L wrist plain film, lat view, male, 8.1 yo, cast in situ —

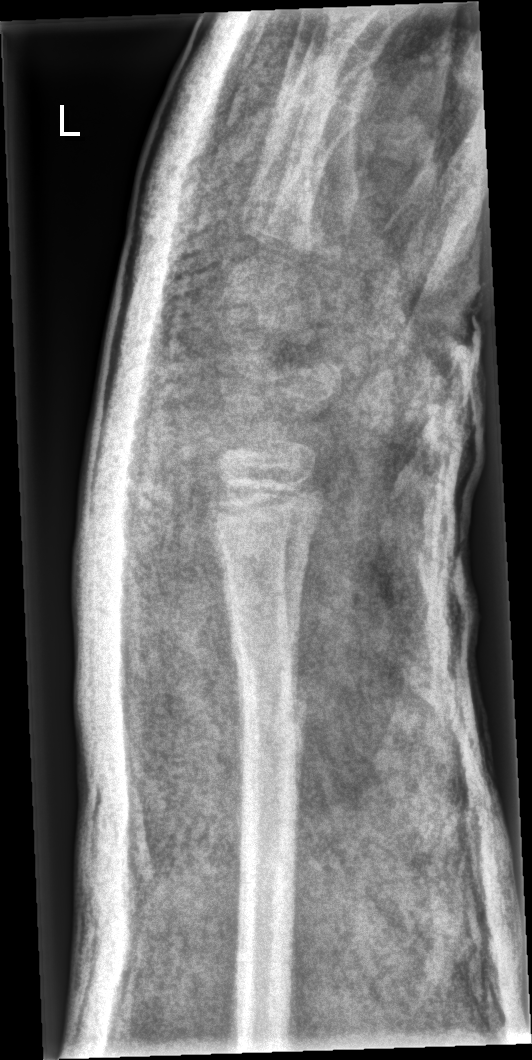

Findings: AO/OTA classification: 23r-M/3.1; 23u-M/2.1. Fracture identified at (232, 684, 311, 746).